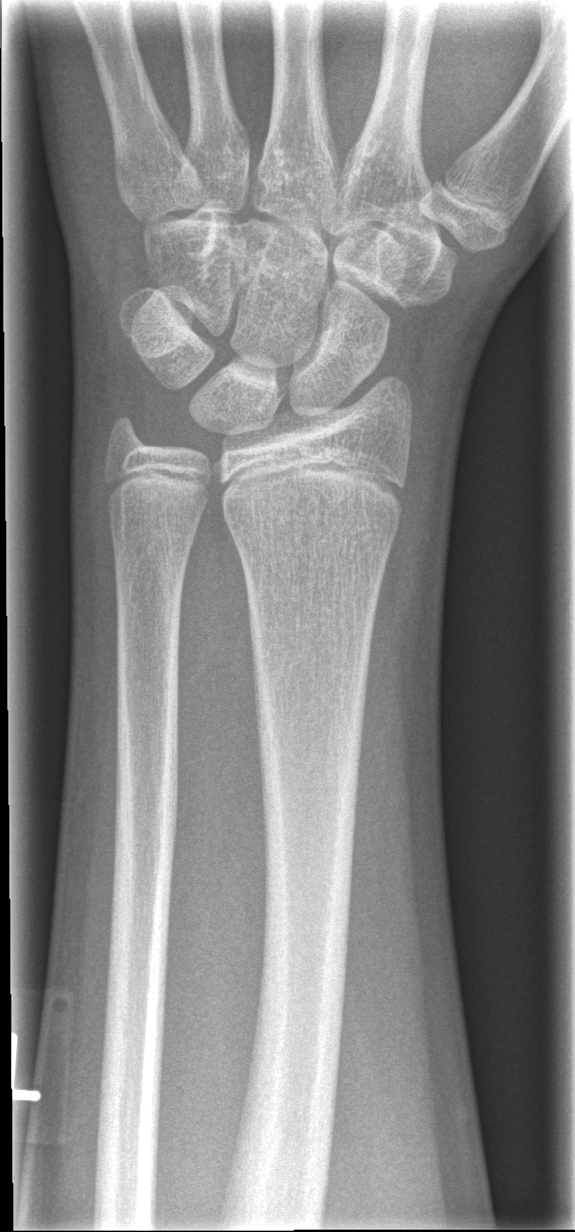 PA/AP | Lt plain radiograph of the wrist | age 13.1 y, female | acquired on Siemens | 575 x 1232 px —
{"fracture": "present but not clearly seen in this view"}